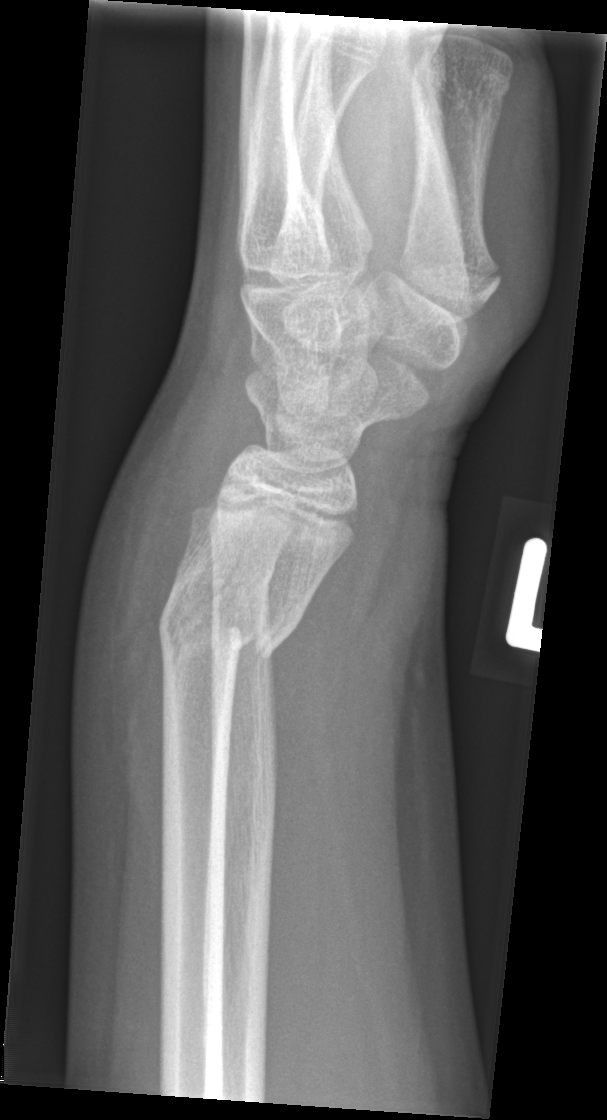
L wrist X-ray · lat · 11.1-year-old girl · index exam.
• Boxes as x1,y1,x2,y2 (top-left / bottom-right, pixel units).
• One soft-tissue finding at (left=76, top=528, right=163, bottom=808).
• AO/OTA classification: 23r-M/3.1; 23u-M/2.1.
• Bone fractures — (left=154, top=602, right=284, bottom=676) (left=207, top=551, right=276, bottom=597).